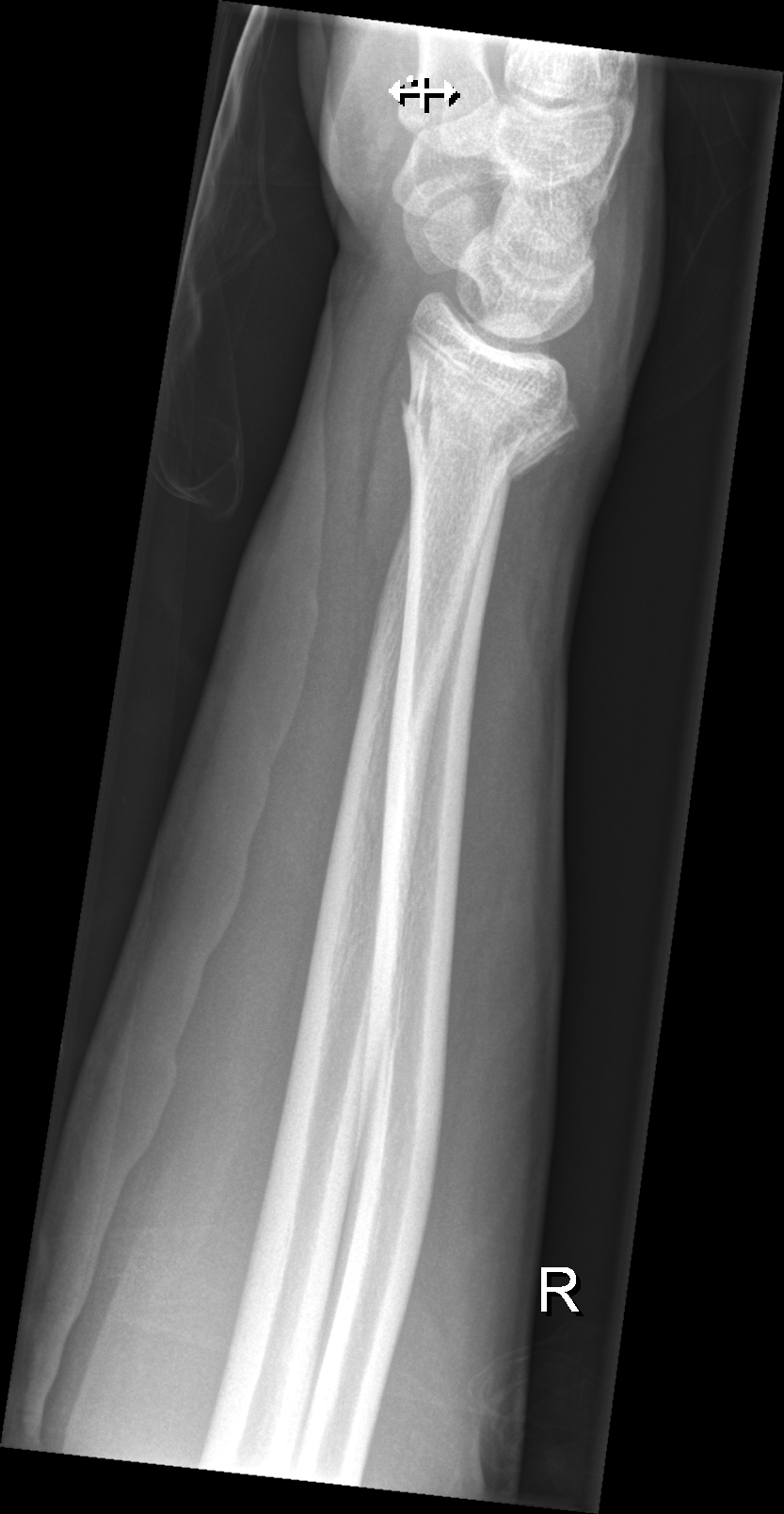 Lat projection | right wrist plain film | index exam | detector: Siemens —
Bounding boxes in image-pixel xyxy. Bone fracture identified at bbox(398, 390, 585, 491). AO code 23r-M/3.1; 23u-E/7.